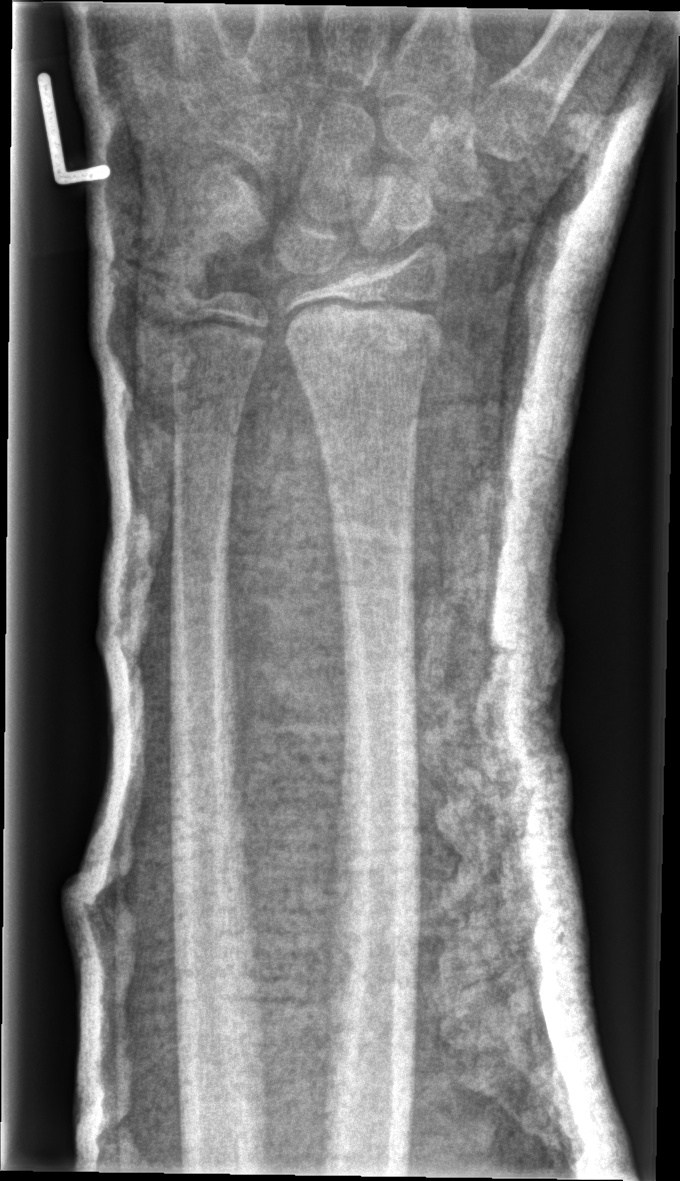
PA/AP projection; Lt pediatric wrist radiograph; pediatric patient (female, age 10.2); image width 97.9 mm.
Coordinates are [x1, y1, x2, y2] in image pixels. AO code 23r-E/2.1. One bone fracture at bbox(280, 290, 449, 383).